Left wrist plain film | lateral | girl, 7.4 yo | imaged through cast | image size 378x1045
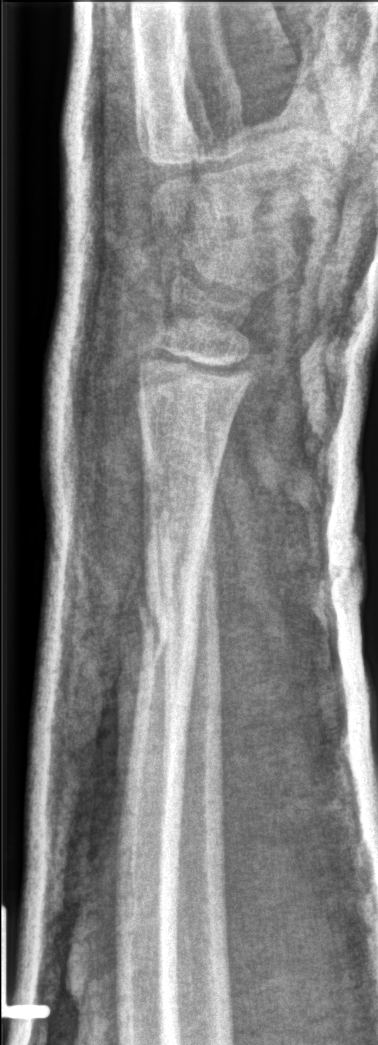 Fracture — [133, 513, 227, 674].